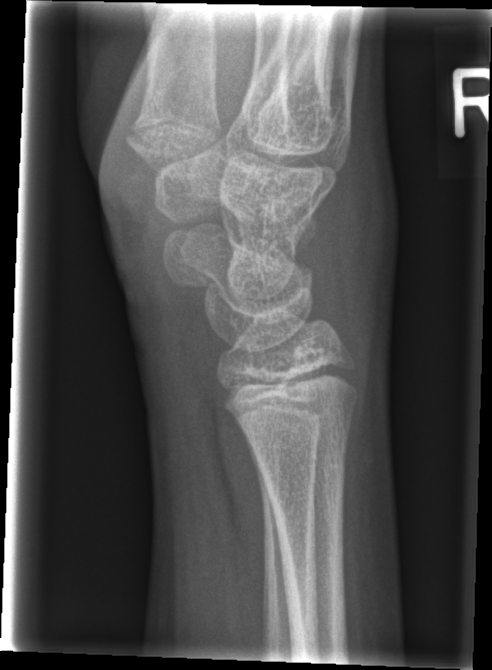
Lateral projection | right pediatric wrist radiograph | age 10.5 y, female | 492 by 670 pixels —
- No fracture bounding box.